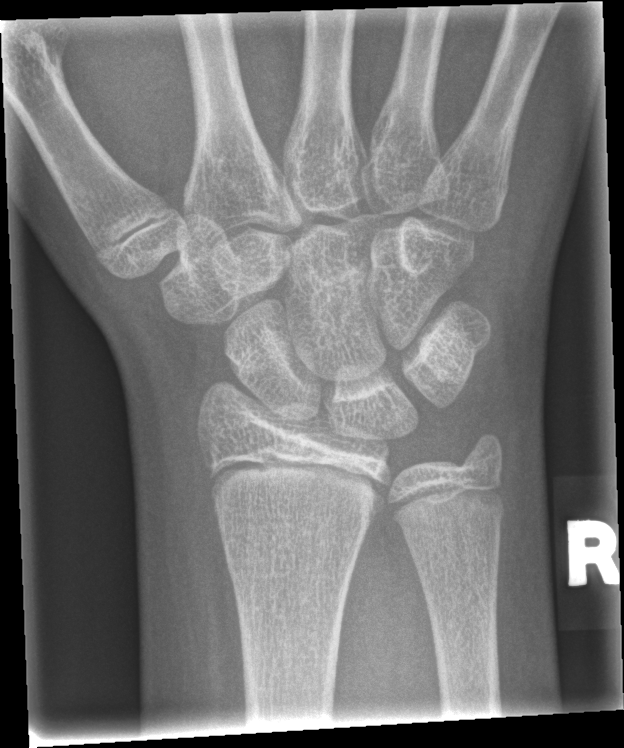 Rt plain radiograph of the wrist; frontal view; 12.1-year-old female; 624 x 748 px —
  fracture: none labeled